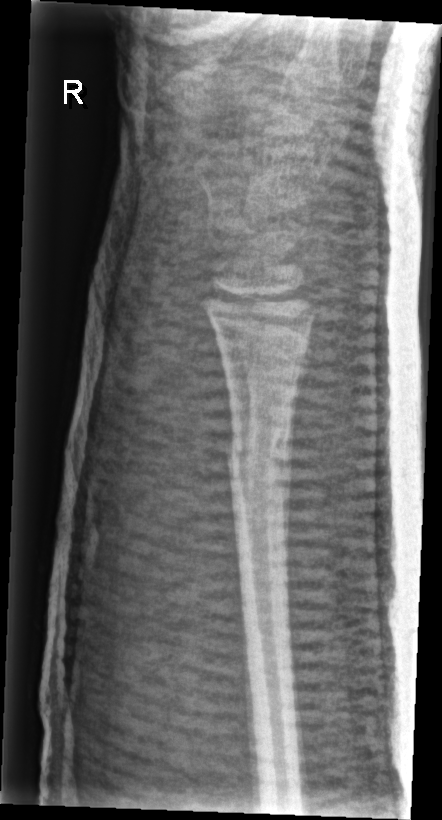
Lateral; R wrist radiograph; 7.9-year-old girl; 442x820:
Coordinates are [x1, y1, x2, y2] in image pixels.
Fracture — 222,431,296,492.